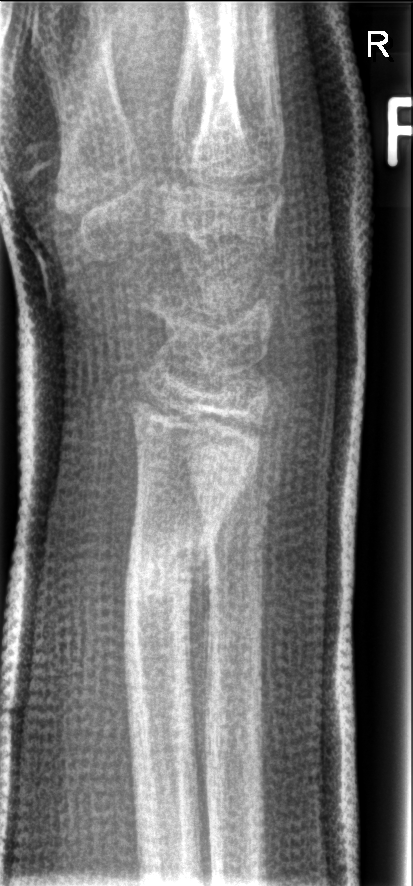 Right wrist XR, lat projection, 10.6-year-old girl, cast present, image size 413x886
Bounding boxes in image-pixel xyxy. AO code 23r-M/3.1; 23u-M/2.1; 23u-E/7. Fracture: 117,521,230,620.